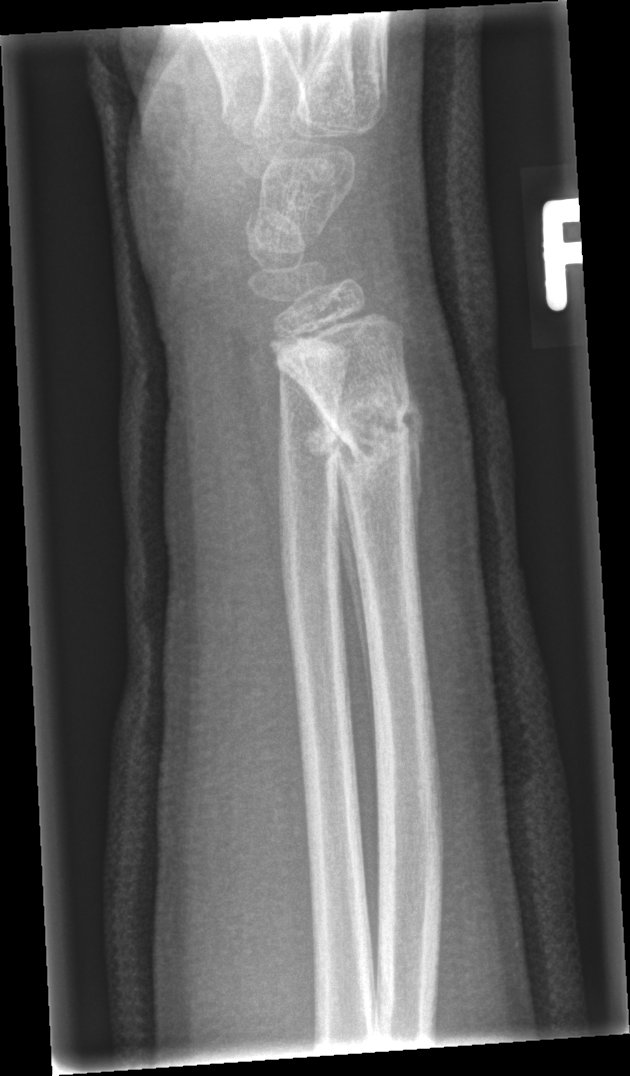
Right wrist X-ray; lateral view; age 7.3 y, boy; cast present —
Q: AO code?
A: AO code 23r-M/3.1; 23u-M/2.1
Q: Is there a fracture?
A: Fracture — 335 386 416 483
Q: Is there periosteal reaction?
A: Two periosteal new bone at 332 433 365 679 | 401 389 424 514
Q: Bone density?
A: Osteopenia